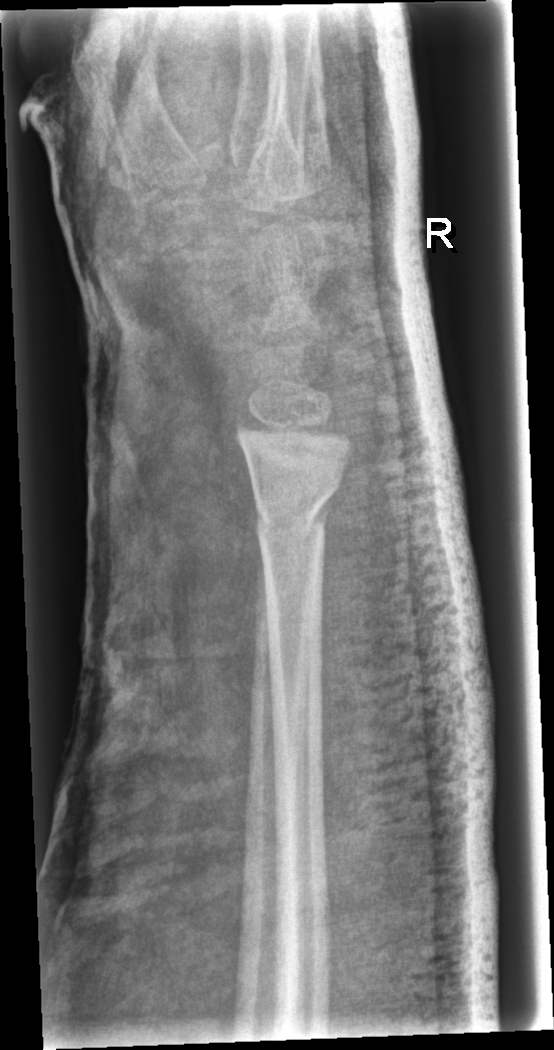 Rt plain radiograph of the wrist | lateral | boy, 5.7 yo | follow-up | cast in situ | image width 79.8 mm —
bone fracture = (251, 481, 342, 543)